Lateral projection · right wrist XR · image width 67.4 mm:
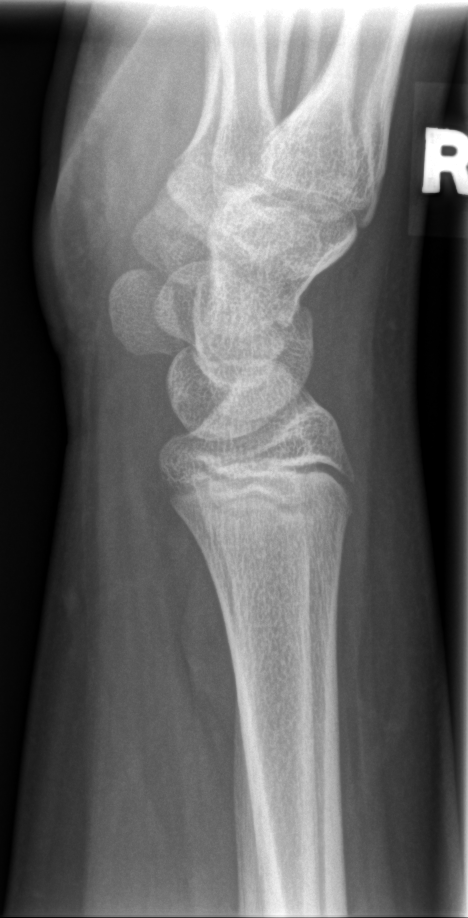

Findings: No Fx annotated.